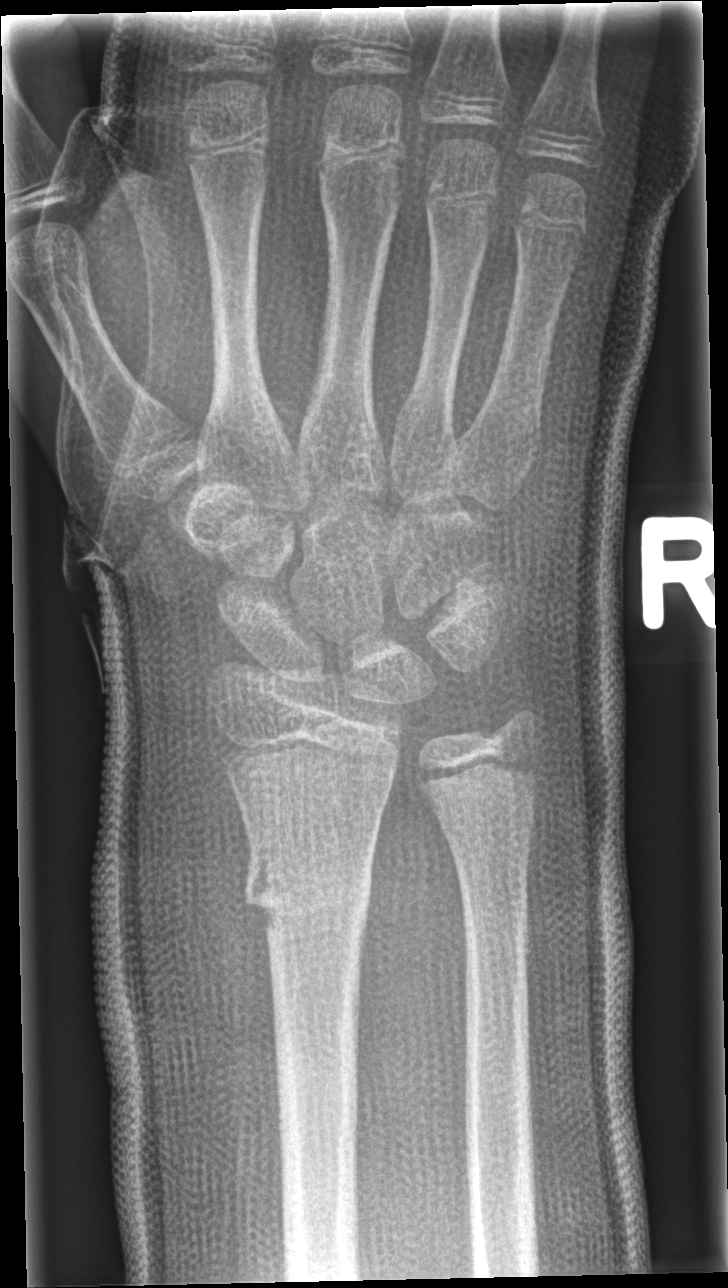
R wrist radiograph, posteroanterior view, imaged through cast, detector: Siemens —
(coordinates are [x1, y1, x2, y2] in image pixels)
fracture: 1 @ (left=242, top=834, right=376, bottom=945)
AO code: 23r-M/2.1